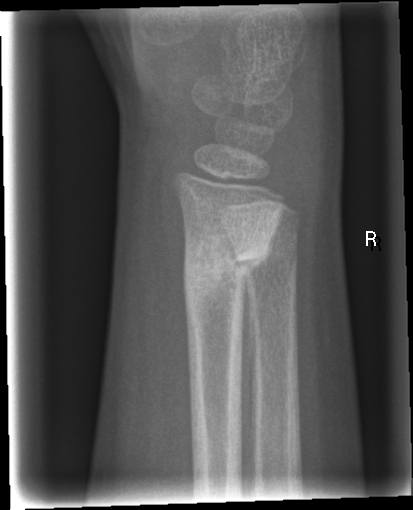

Lateral | right wrist radiograph | subsequent exam:
- AO/OTA classification: 23-M/2.1.
- One bone fracture at [181, 229, 273, 311].
- Osteopenic.